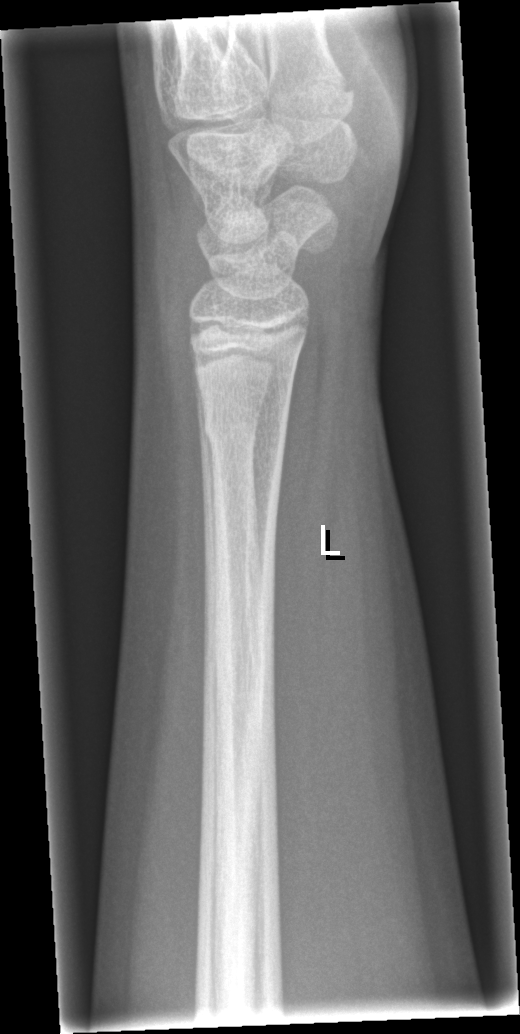 Lateral | Lt plain radiograph of the wrist:
(coordinates are [x1, y1, x2, y2] in image pixels)
Q: Is there a fracture?
A: Fx identified at (left=201, top=403, right=290, bottom=465)